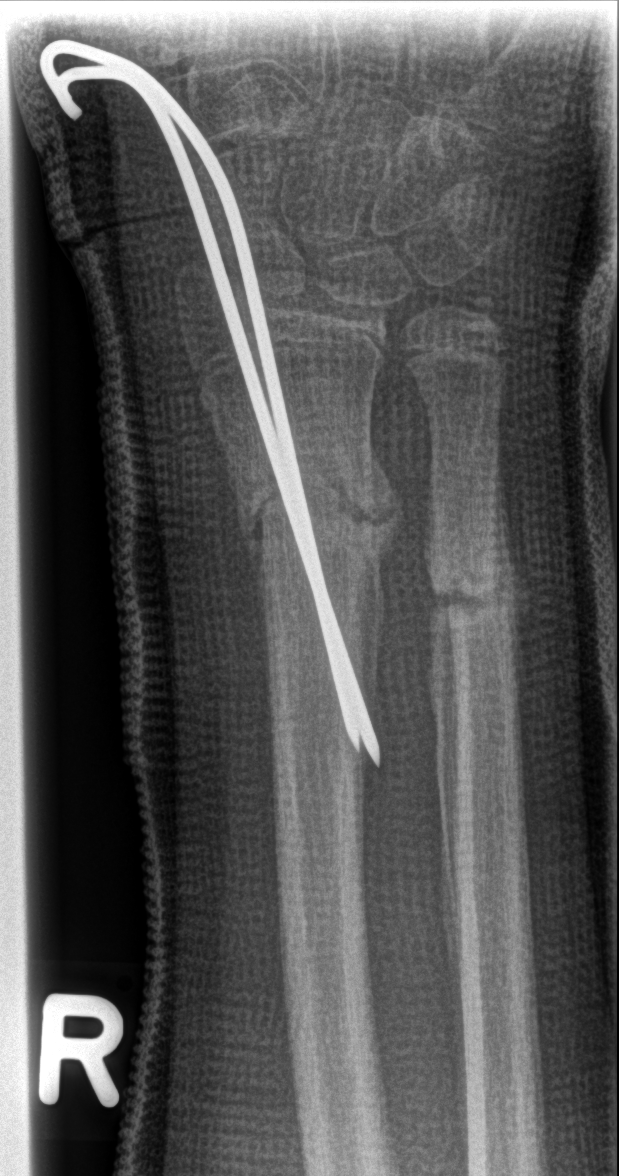
R wrist XR, posteroanterior projection, in cast:
FINDINGS: One metallic hardware at (left=32, top=35, right=374, bottom=766). Fracture: (left=234, top=465, right=386, bottom=577), (left=425, top=542, right=518, bottom=636).